Lt wrist plain film, lat, 12.8y F, initial study:

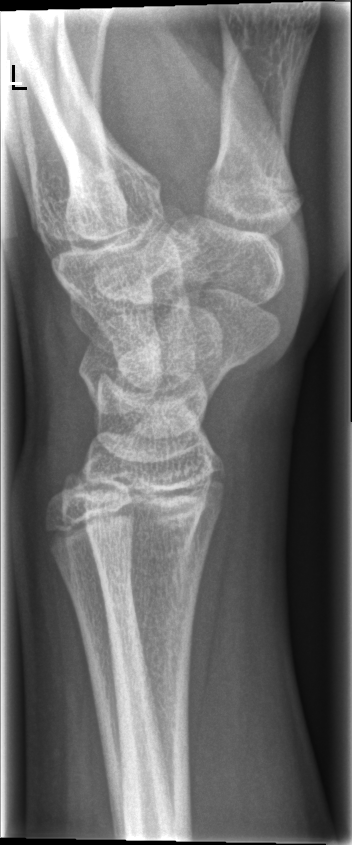 - Fracture: none labeled.